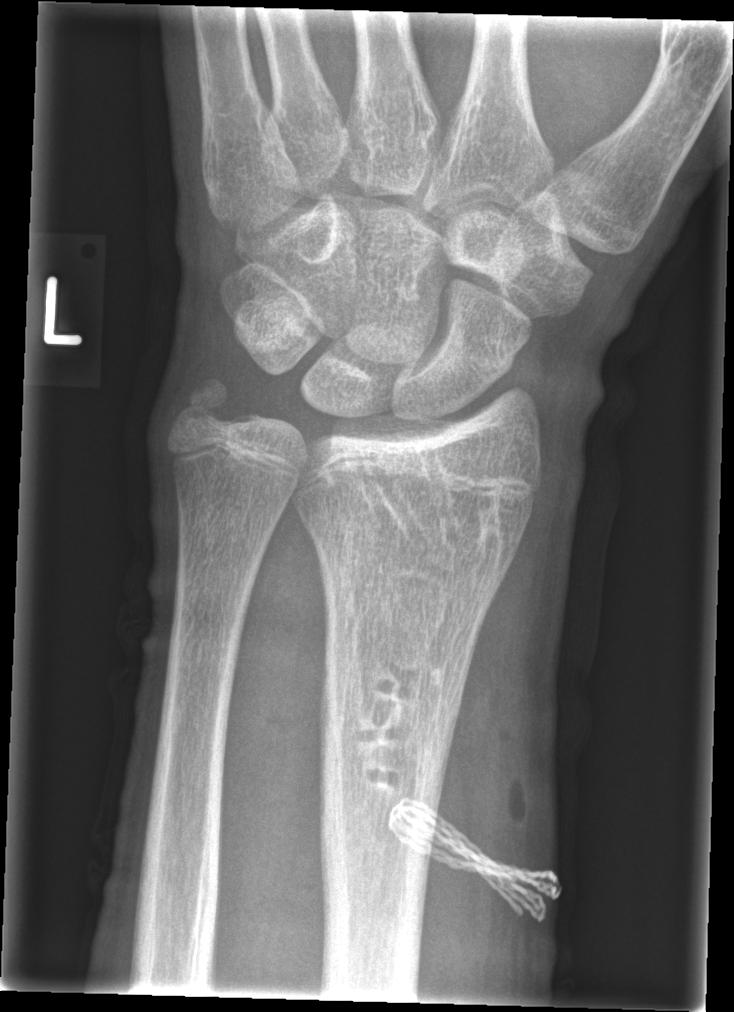
Left plain radiograph of the wrist | AP projection | 17.8y M | subsequent exam
Findings: Bone variant: 351 435 509 586 | 348 656 443 807. One metallic hardware at 386 796 562 924. One Fx at 174 375 255 432.